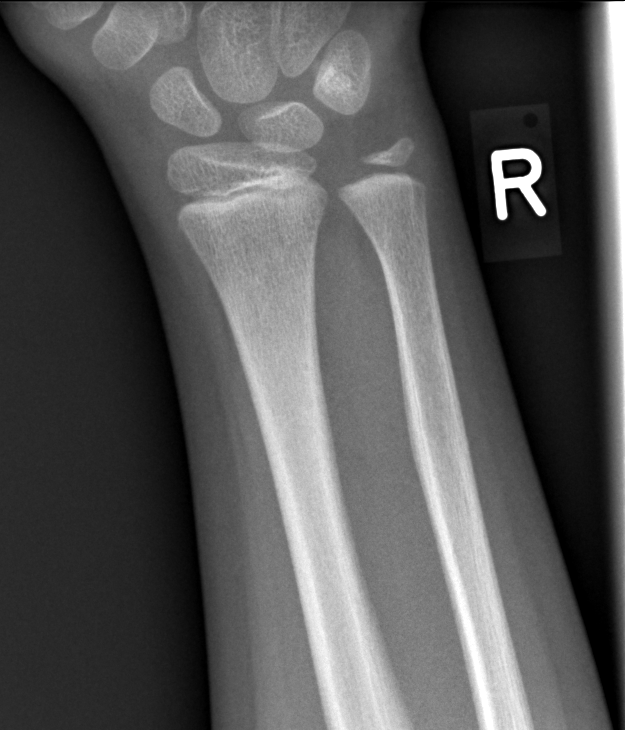 Right wrist X-ray | PA —
No fracture annotation.